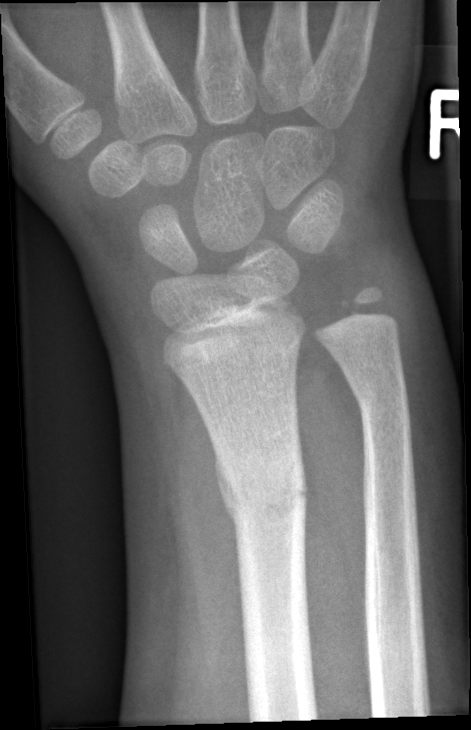
Right plain radiograph of the wrist, PA/AP —
FINDINGS — (bounding boxes in image-pixel xyxy) Fx: bbox(214, 447, 309, 535); bbox(354, 375, 412, 428).